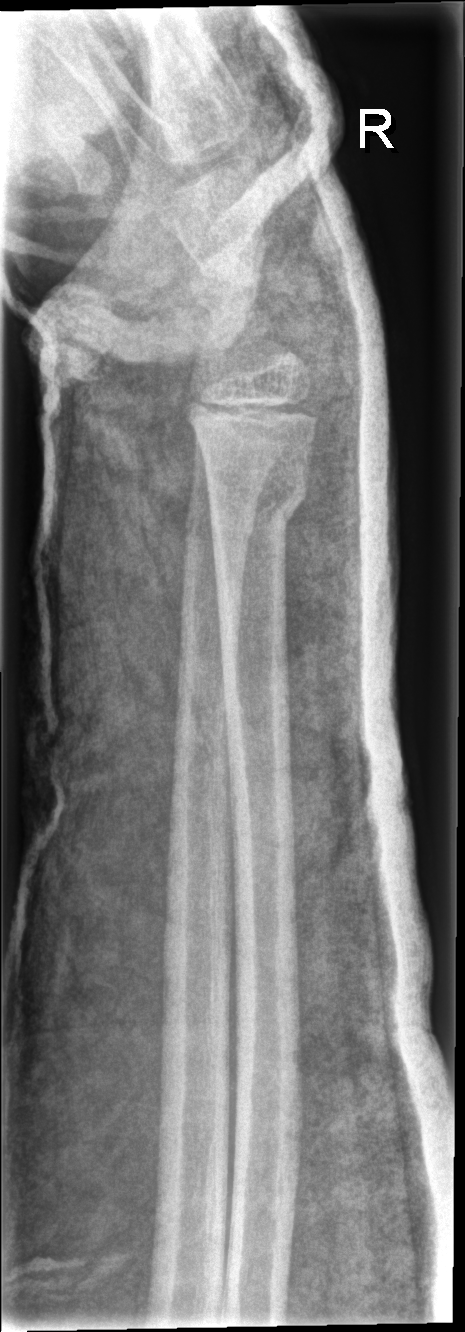

Lat view | right wrist X-ray | subsequent exam | acquired on Siemens.
AO classification: 23-M/2.1
Fx: 2 @ [x1=202, y1=462, x2=316, y2=536], [x1=182, y1=502, x2=259, y2=547]